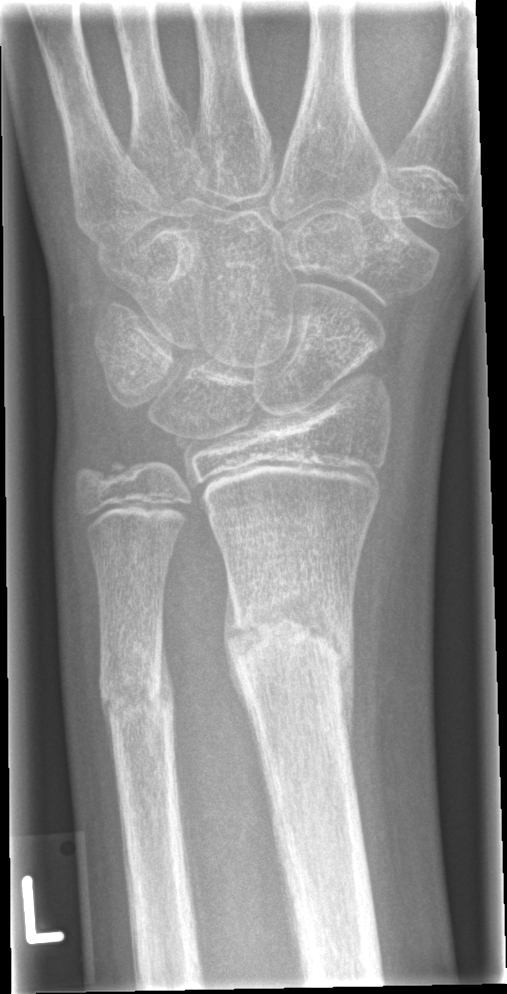
PA/AP | Lt wrist radiograph | 13.2-year-old boy | follow-up | 73.0 mm image width:
Coordinates are [x1, y1, x2, y2] in image pixels.
Three Fx at (222, 584, 357, 691), (96, 646, 179, 722), (71, 450, 133, 502).
Fracture classified AO/OTA 23-M/3.1; 23u-E/7.
Periosteal reaction — (223, 571, 272, 823) (332, 615, 360, 813) (98, 672, 120, 811) (156, 627, 176, 739).